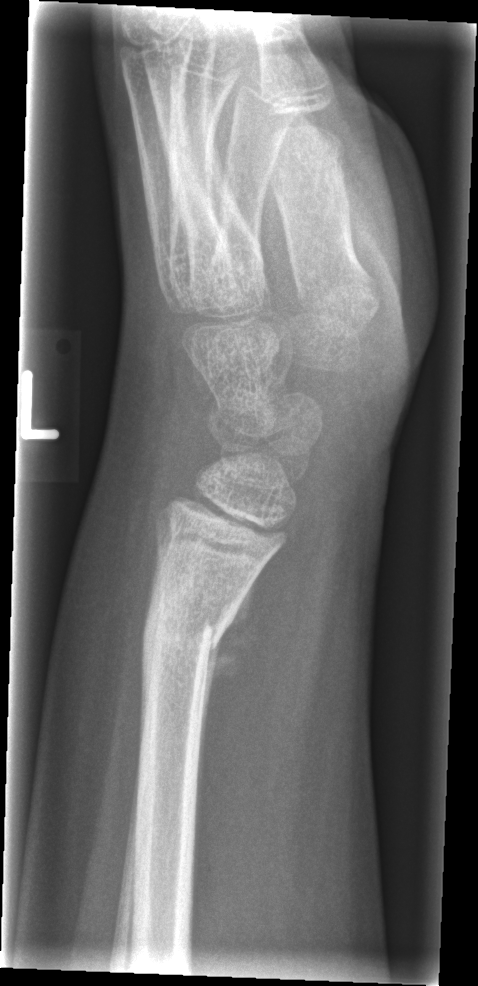 Lt pediatric wrist radiograph · lat view · 9.6y M · Siemens
periostealreaction: [x1=203, y1=580, x2=253, y2=712]
fracture: 1 @ [x1=138, y1=597, x2=235, y2=678]